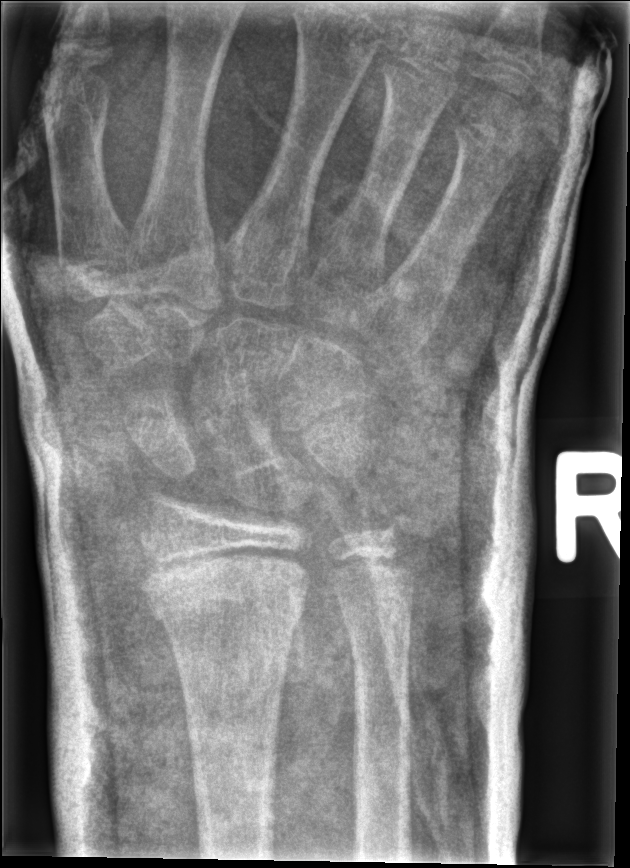 Rt wrist XR, posteroanterior projection, 10.9-year-old female, 630x868.
AO/OTA: 23r-E/2.1
Fracture: 1 @ (138, 553, 312, 631)